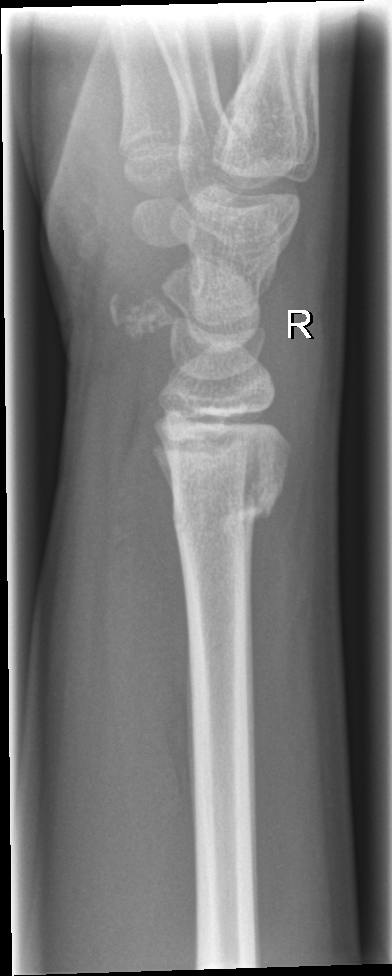
Lateral projection | R pediatric wrist radiograph | age 10.9 y, male | index exam
- Fracture classified AO/OTA 23r-M/2.1.
- Fx — <167,466>-<287,547>.
- Positive pronator fat-pad sign: <97,378>-<225,817>.